Right plain radiograph of the wrist, PA/AP projection:

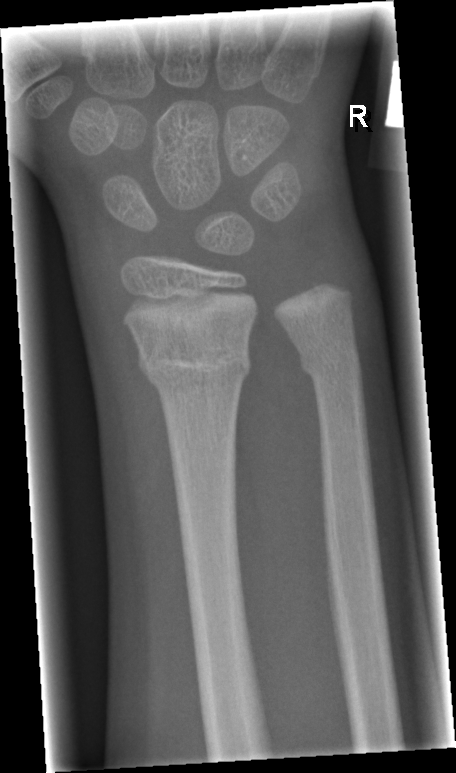
FINDINGS: Fractures — bbox(135, 323, 252, 396); bbox(293, 335, 365, 388).